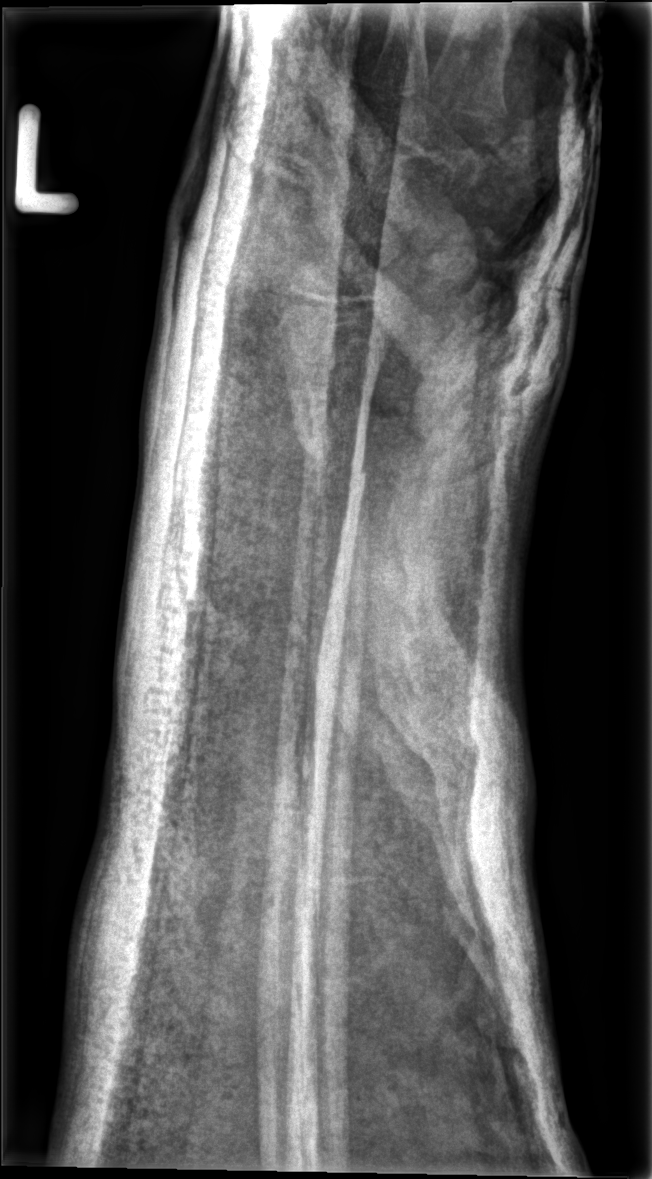 Lateral view; left wrist X-ray; imaged through cast; 652x1179.
Fracture classified AO/OTA 23r-M/3.1.
Fracture — (290, 431, 372, 493).